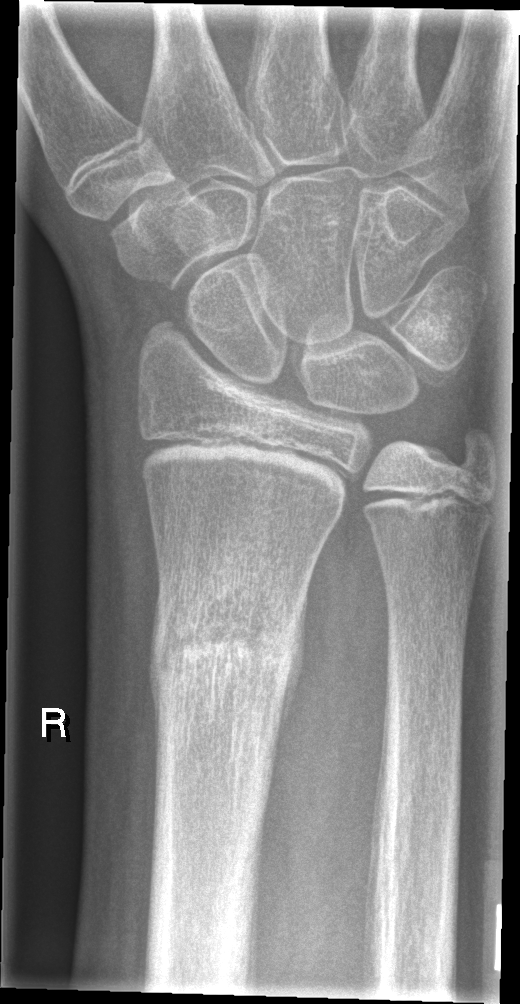 Frontal view, R wrist X-ray, male, 13 yo, detector: Siemens, 74.9 mm image width, image size 520x1004:
AO code = 23r-M/3.1
Periosteal reaction = 2 @ 276,585,310,747; 147,599,163,841
Fx = 1 @ 146,602,308,689